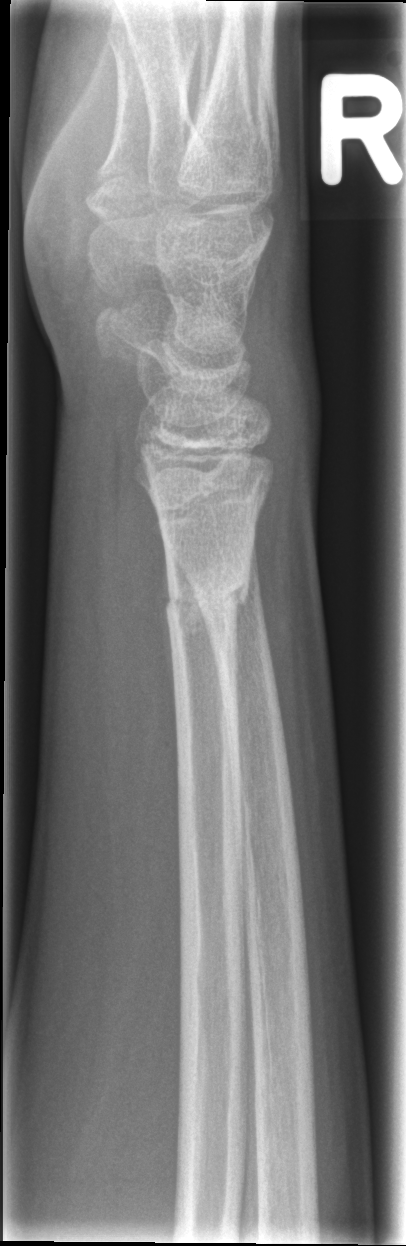

Lateral view · R wrist radiograph · image 58.5 mm wide —
* Pixel coordinates, top-left origin, xyxy.
* Bone fracture — (160, 561, 253, 641).
* Pronator sign: (87, 412, 185, 863).
* AO code 23r-M/3.1.
* Reduced bone mineral density.